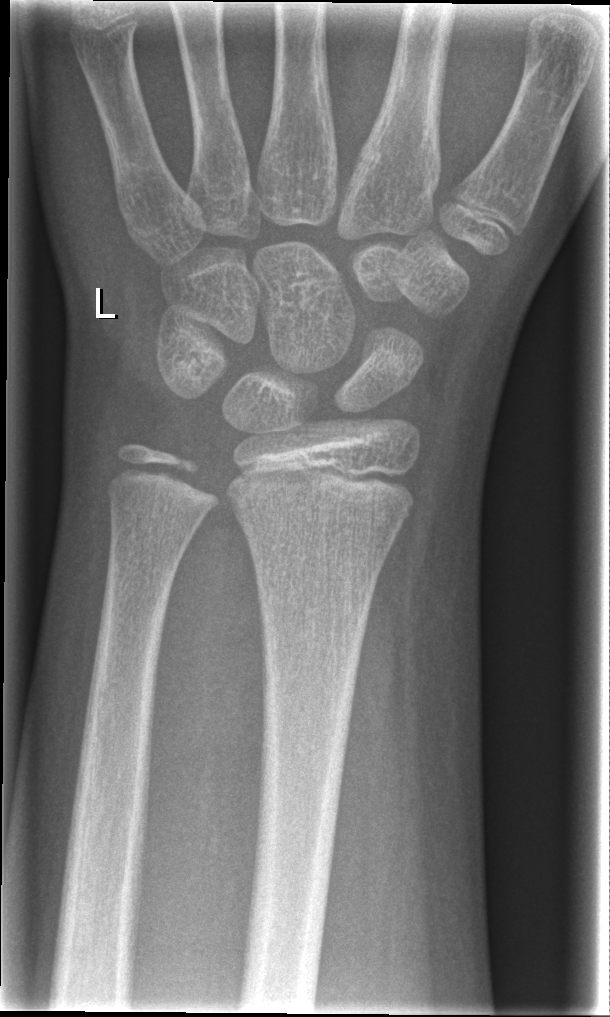
Posteroanterior projection; Lt wrist radiograph; age 10.5 y, male; 87.8 mm image width
Fracture classified AO/OTA 23r-M/2.1. Fracture present, but no bounding box because it is not clearly seen in this view.